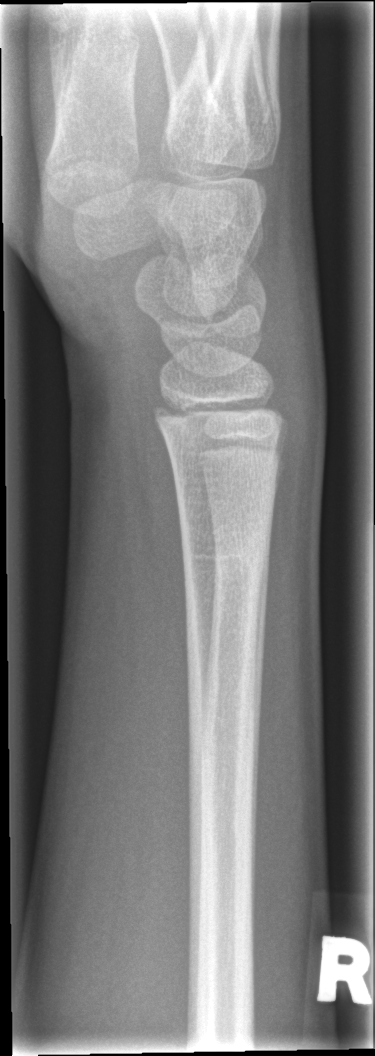 Lat · Rt pediatric wrist radiograph
fracture = none labeled